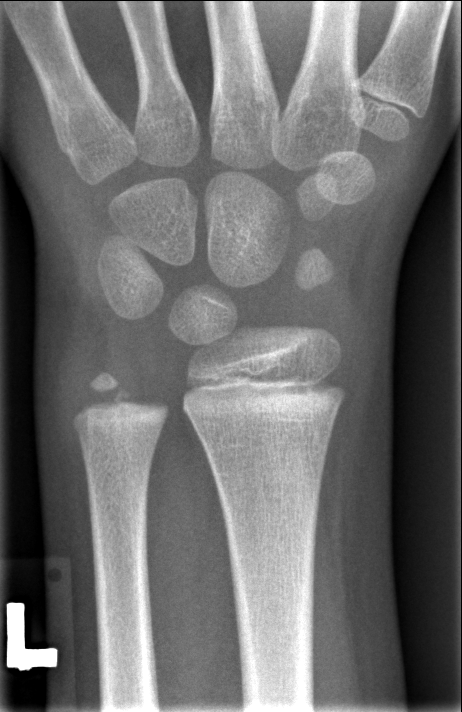 PA; Lt wrist X-ray; boy, 8.6 yo; 462 by 712 pixels.
• No fracture annotation.